AP view, left wrist plain film, 12.3-year-old male, presentation radiograph — 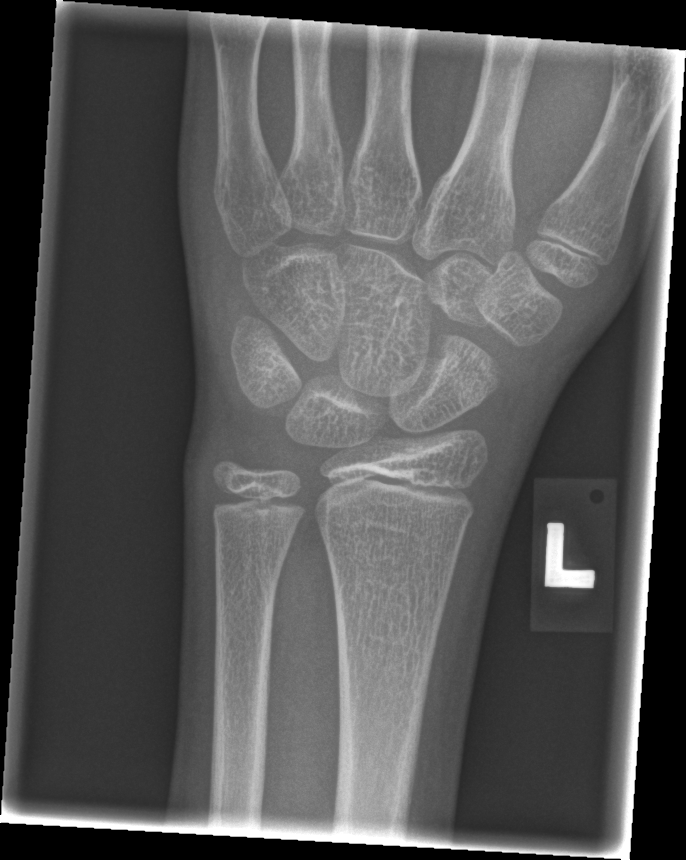 bone fracture = 433,332,503,415